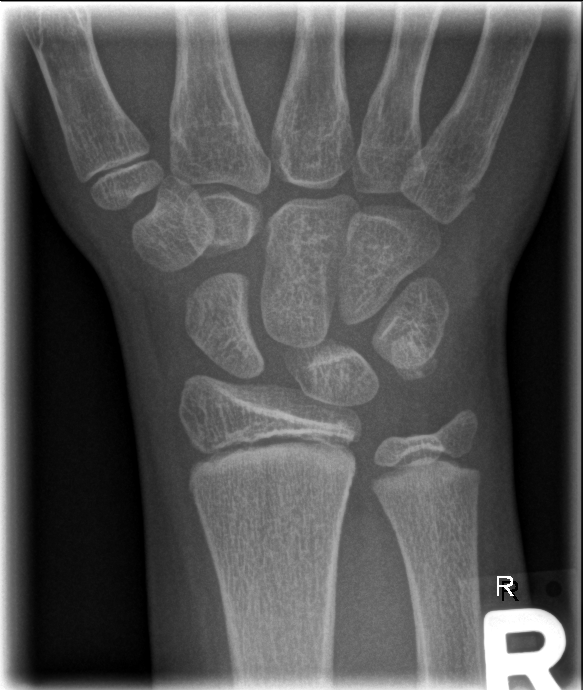 PA view | right wrist plain radiograph of the wrist | age 11.5 y, boy | 583x690 —
* No fracture annotation.